L wrist X-ray; PA; 5.4-year-old girl.

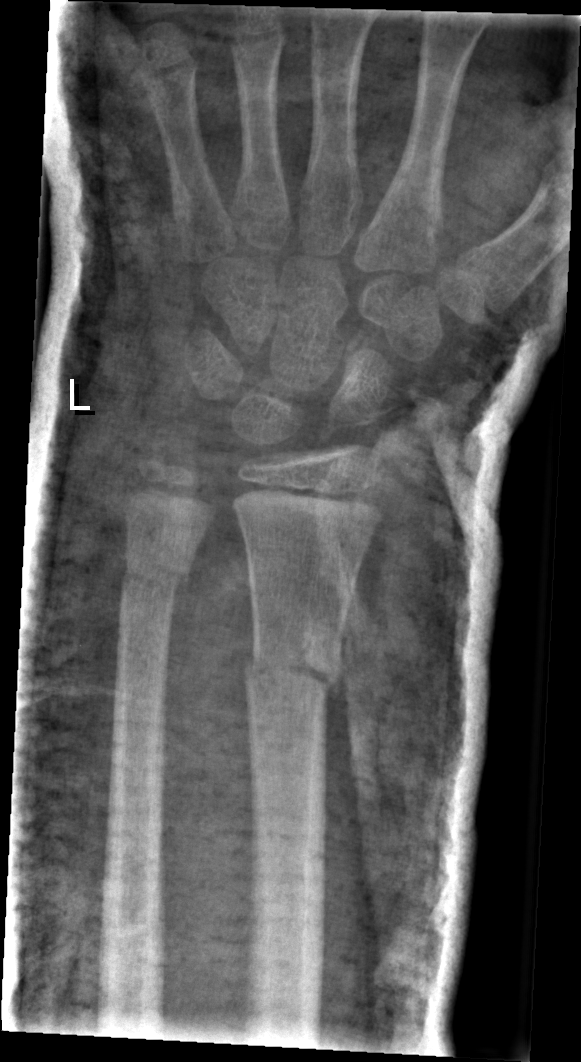
Bounding boxes in image-pixel xyxy.
Two fractures at [x1=239, y1=644, x2=345, y2=703]; [x1=119, y1=556, x2=191, y2=603].
AO code 23-M/3.1.